Lateral projection · L plain radiograph of the wrist · follow-up · cast present · detector: Siemens 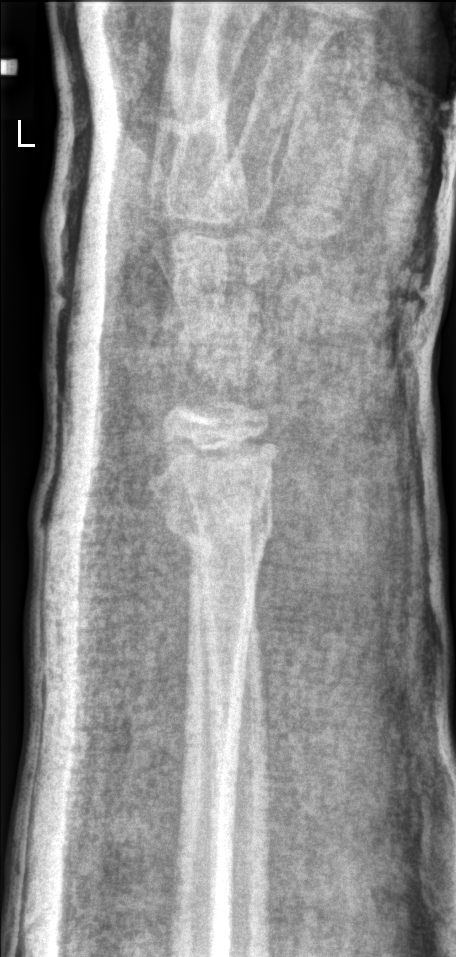

Fx — [161, 495, 277, 561].
AO code 23r-M/3.1; 23u-M/2.1.